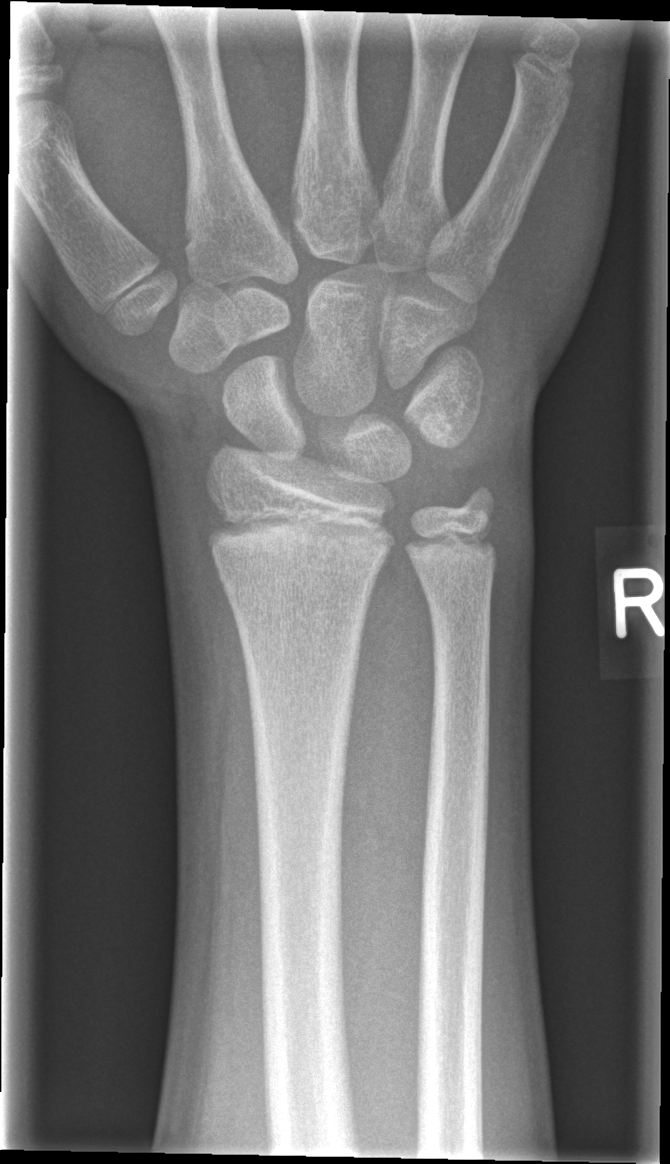 Frontal | Rt wrist X-ray | image 96.5 mm wide.
Q: Fracture present?
A: Fracture: none labeled